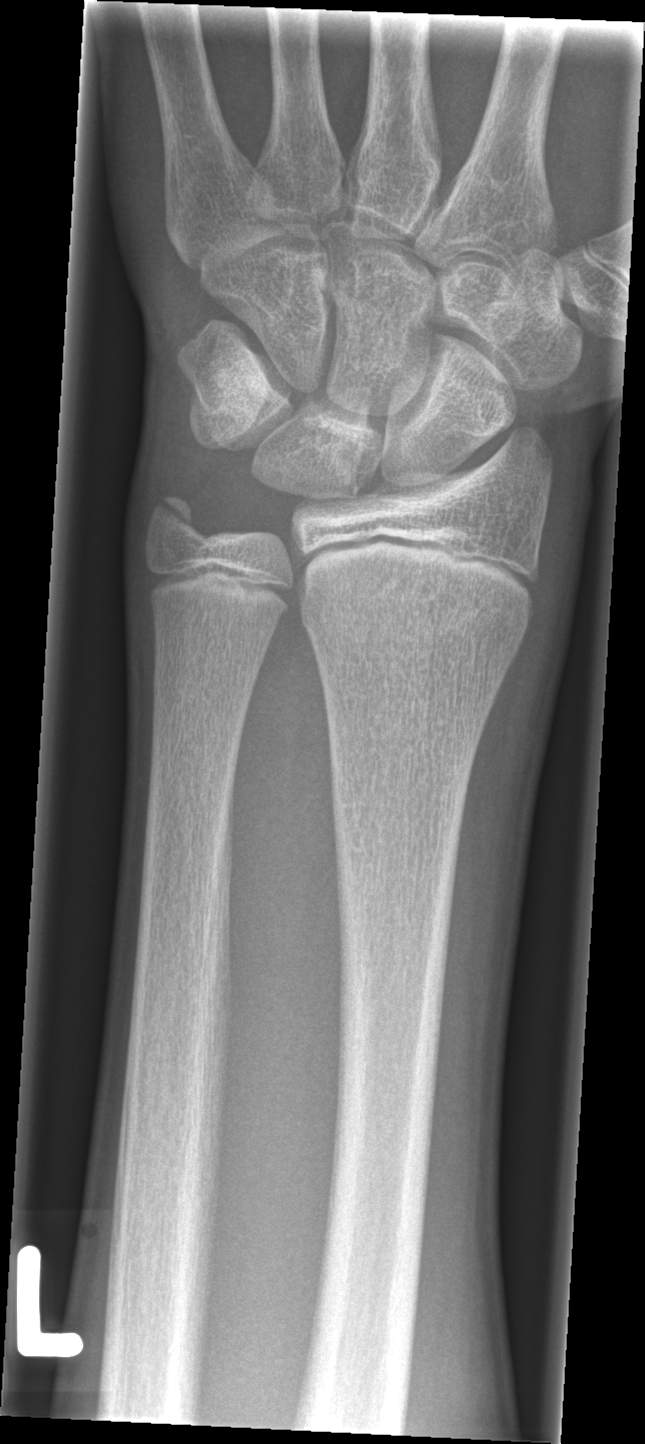

PA/AP projection | left wrist pediatric wrist radiograph | pediatric patient (male, age 16.5) | Siemens —
Fx: <302,577>-<537,646>; <141,486>-<212,558>
AO classification: 23r-M/2.1; 23u-E/7